Left pediatric wrist radiograph; lat projection; acquired on Siemens — 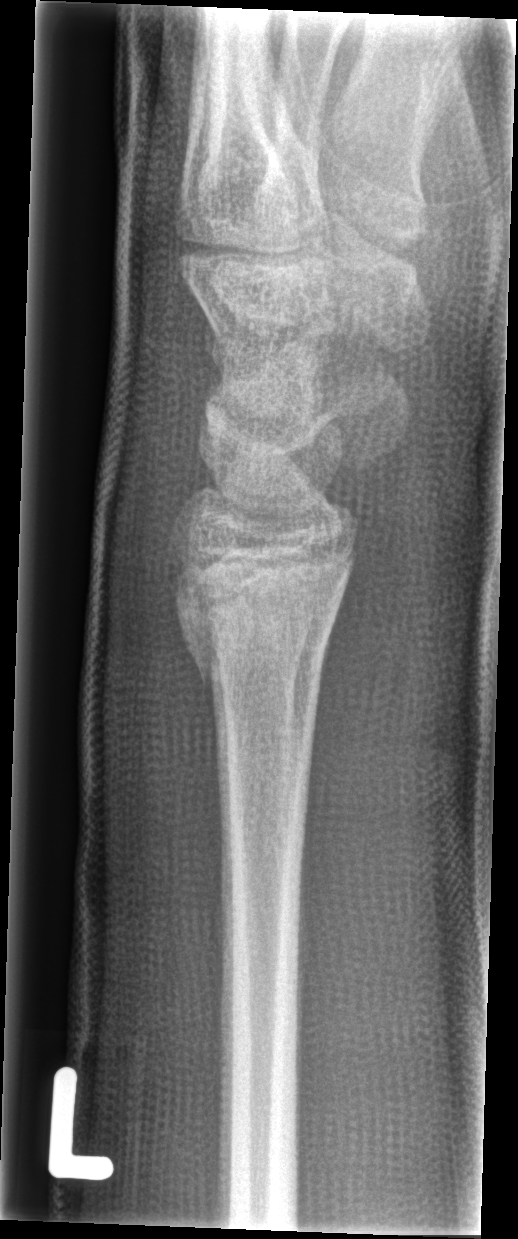
Fx: bbox(170, 577, 346, 693)